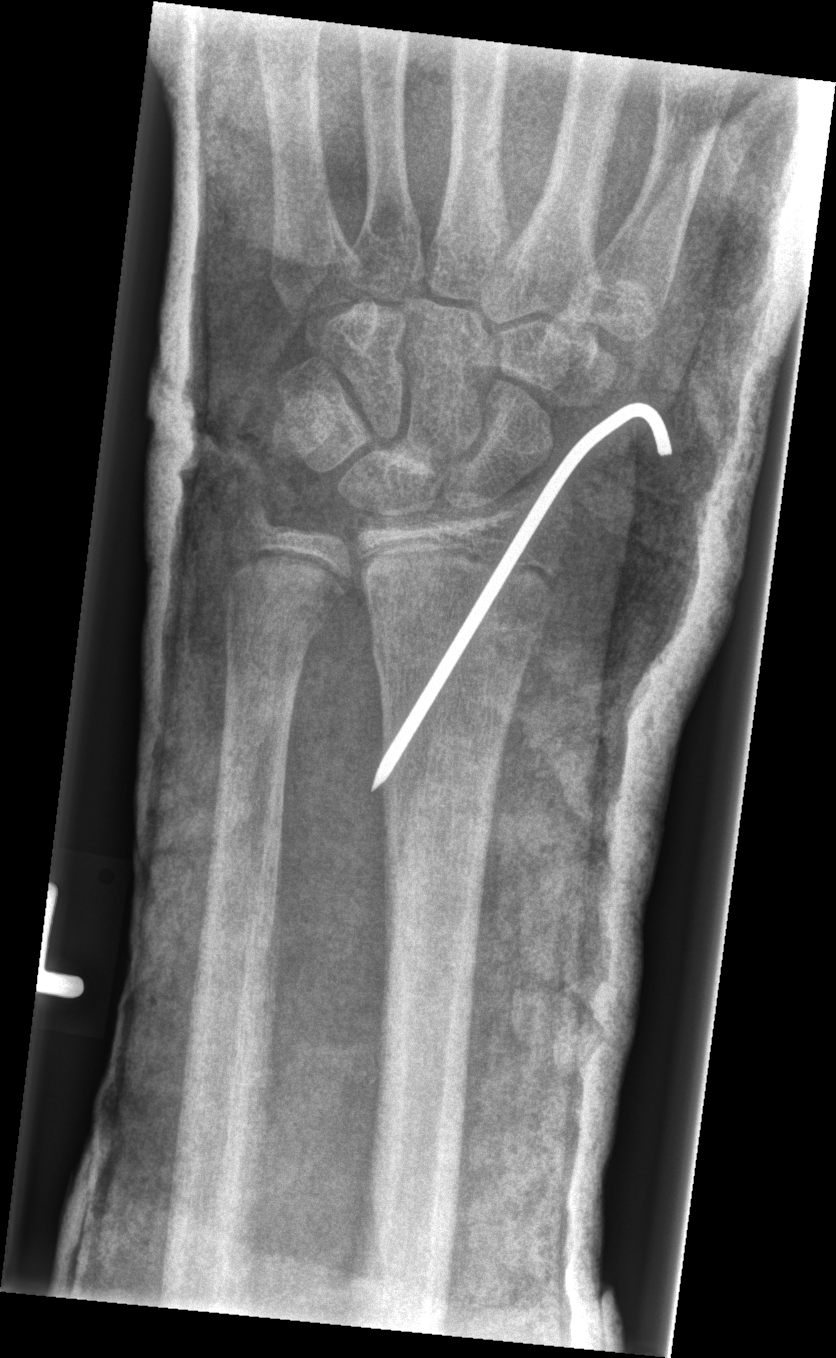
Posteroanterior projection | L wrist plain film | in cast | acquired on Siemens —
Metallic implant: [x1=365, y1=400, x2=676, y2=799]
AO code: 23r-E/2.1; 23u-M/2.1
Bone fracture: [x1=368, y1=613, x2=547, y2=678], [x1=226, y1=582, x2=338, y2=641]